L wrist XR · PA projection.

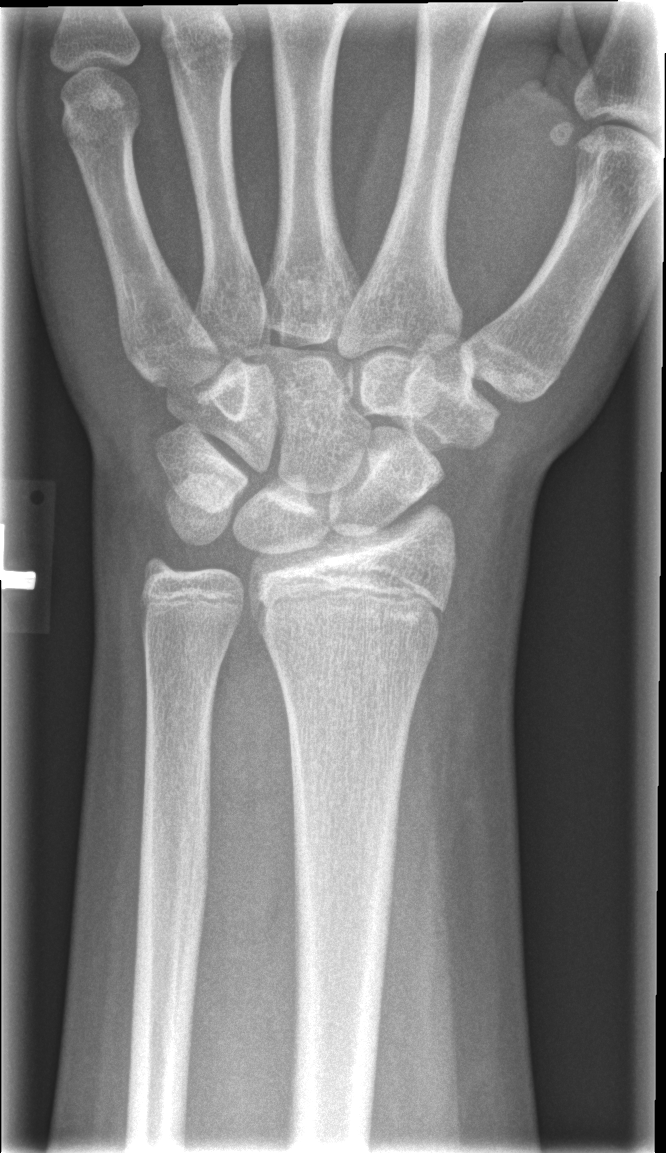
FINDINGS: No fracture labeled.